AP, L plain radiograph of the wrist, index exam.
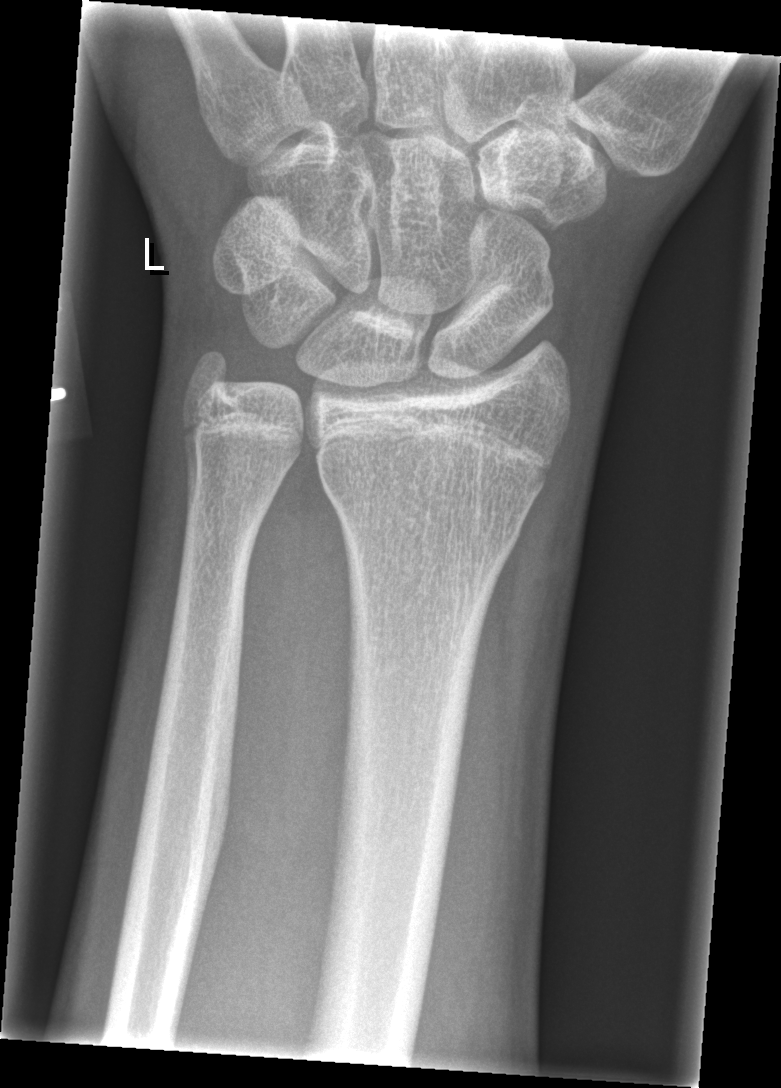
• No fracture bounding box.